Posteroanterior projection · right wrist radiograph · 9.9-year-old male

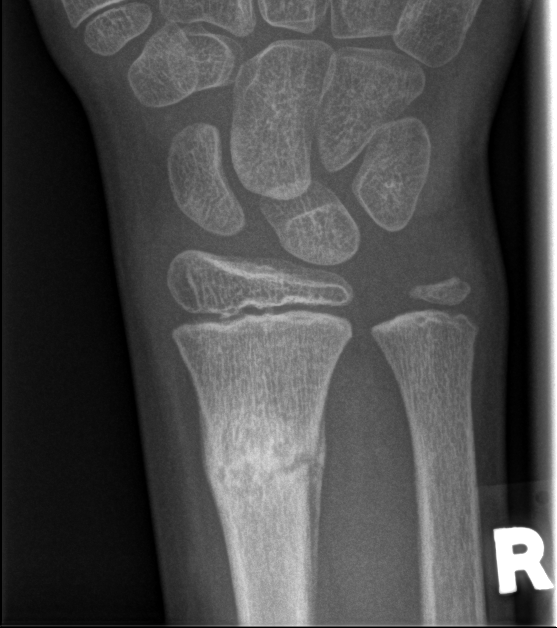 • One periosteal reaction at <311,410>-<325,624>.
• Bone fracture: <197,404>-<322,515>.